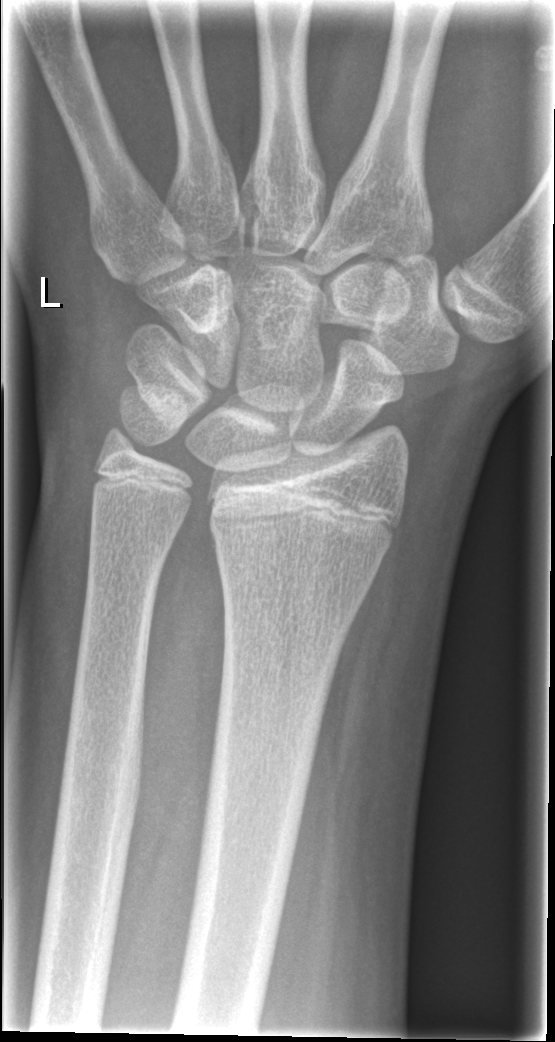
AP, left wrist XR, detector: Siemens, 555 by 1042 pixels
Fx: none labeled